Posteroanterior, left wrist XR, 9.6y M, follow-up study, cast present: 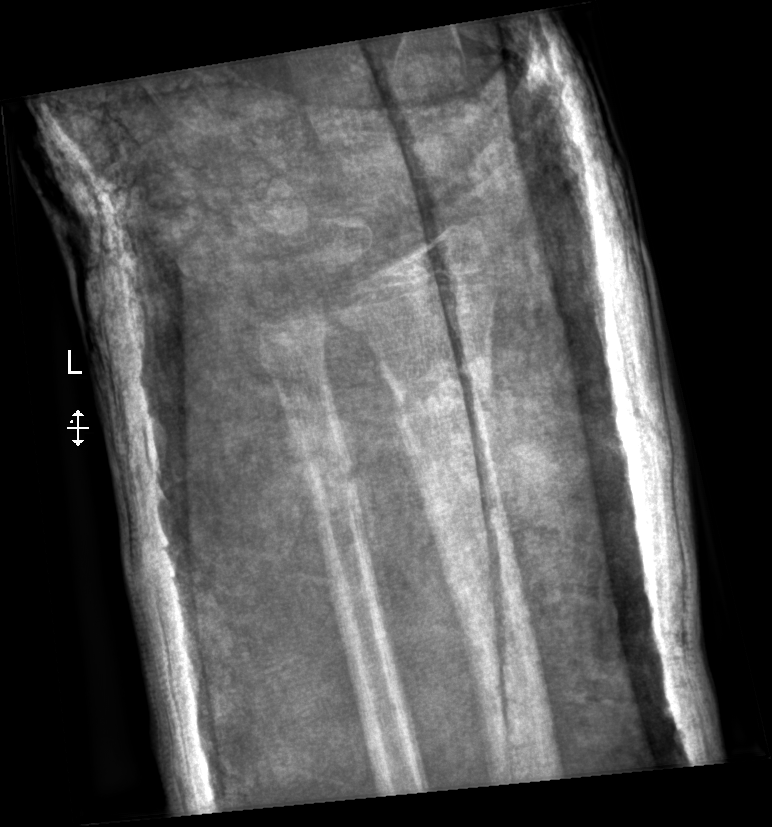
{
  "_coords": "pixel coordinates, top-left origin, xyxy",
  "ao": "23-M/3.1",
  "fracture": "397 364 486 427 | 294 440 361 494"
}